Left wrist plain film; lat view: 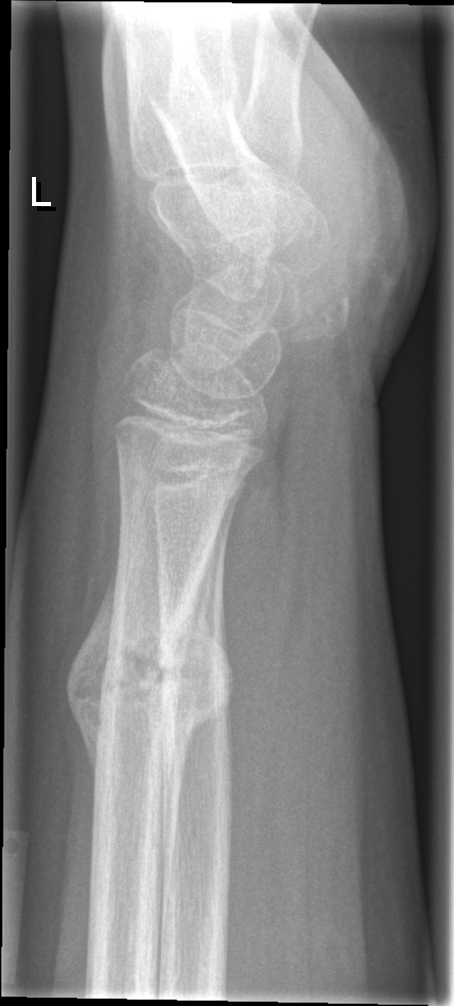

(coordinates are [x1, y1, x2, y2] in image pixels)
AO/OTA = 23r-M/3.1
periosteal new bone = 2 @ [158, 527, 236, 907] [63, 528, 120, 795]
bone fracture = [92, 623, 195, 716]